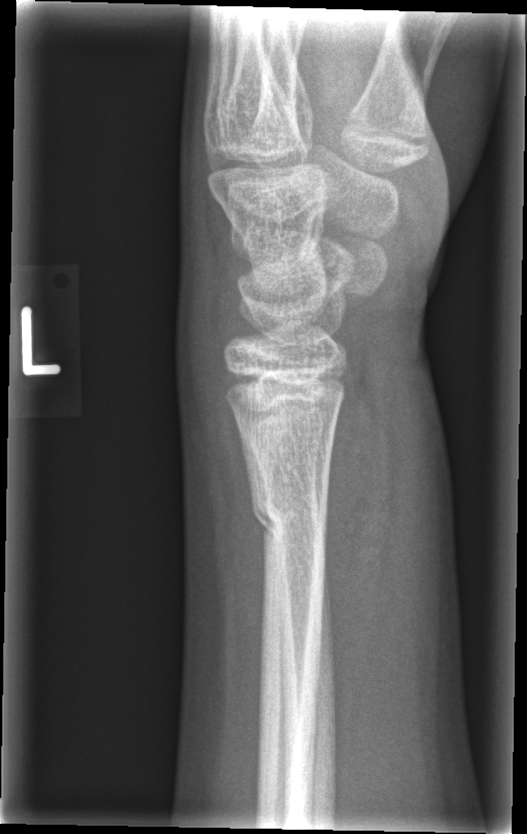
Lat view, left wrist X-ray, 11.8y F, image size 527x834 —
(pixel coordinates, top-left origin, xyxy)
fracture = 1 @ [x1=248, y1=482, x2=331, y2=545]
AO code = 23-M/2.1
pronator quadratus fat-pad sign = 1 @ [x1=326, y1=378, x2=390, y2=707]